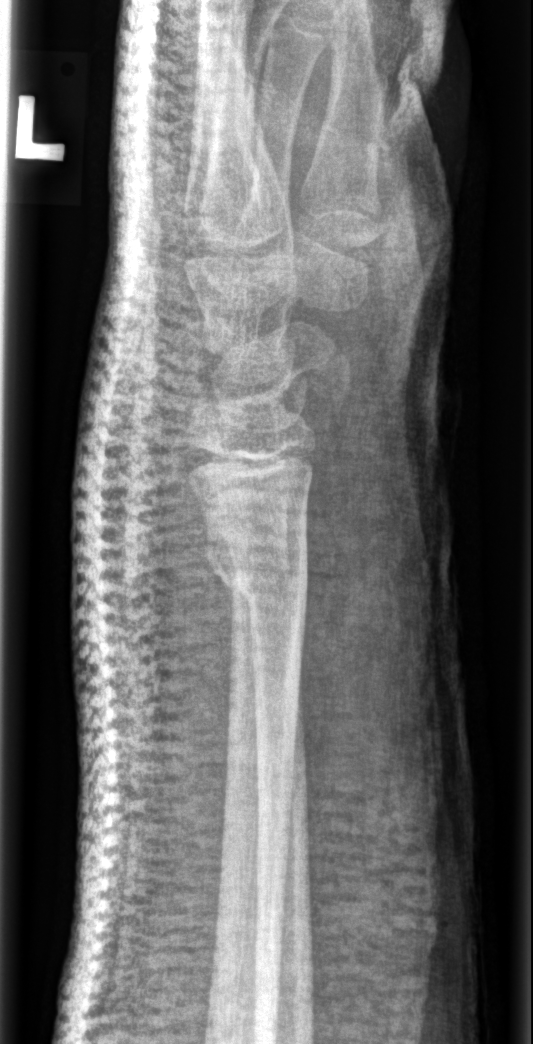

Lateral view, L plain radiograph of the wrist, 533 x 1044 px —
Bone fracture — (left=204, top=526, right=313, bottom=610). AO code 23-M/3.1.